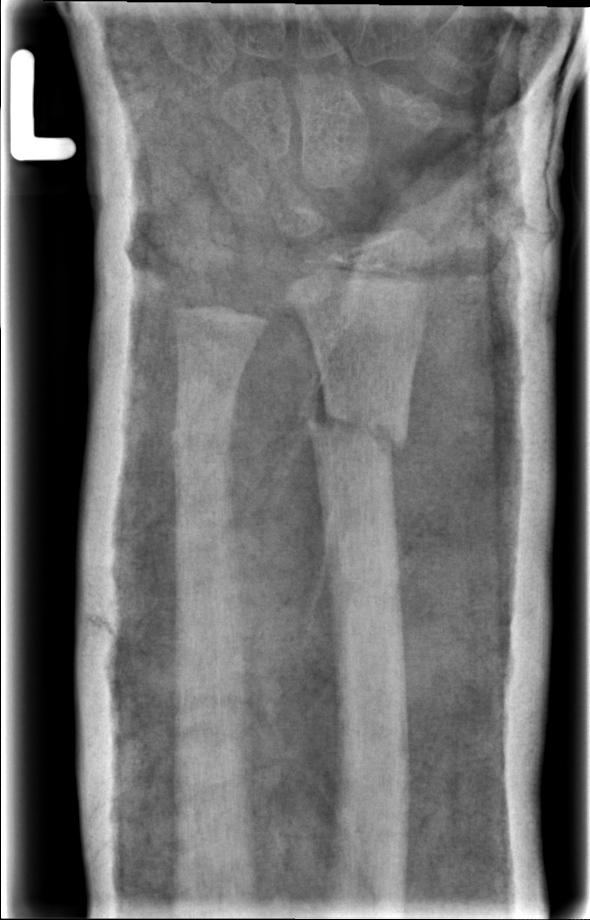 PA/AP, left plain radiograph of the wrist, boy, 7 yo, detector: Siemens
* AO/OTA classification: 23r-M/3.1; 23u-M/2.1.
* Bone fracture identified at (302, 393, 412, 467); (167, 403, 237, 473).